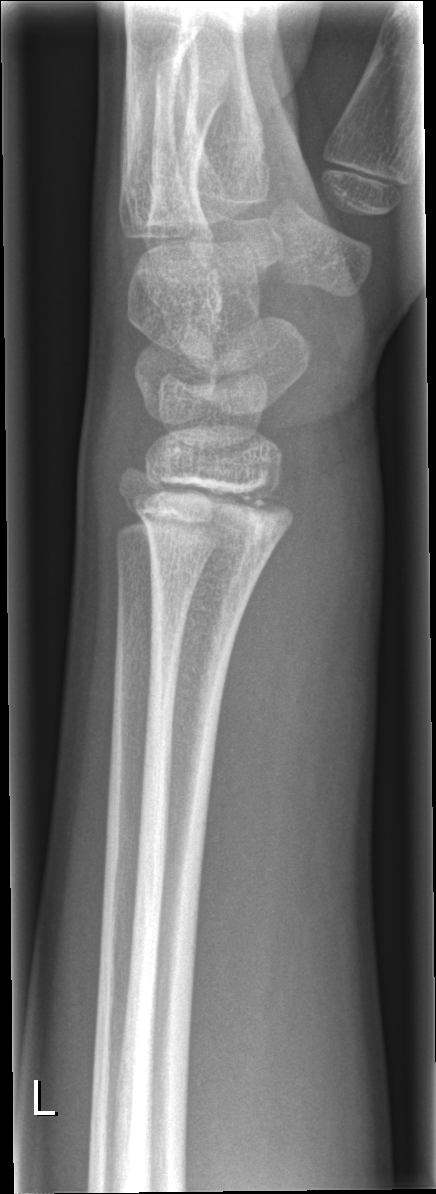

Lt wrist plain film, lat projection, boy, 10.1 yo.
AO code 23r-E/2.1.
One fracture at (131, 471, 296, 540).